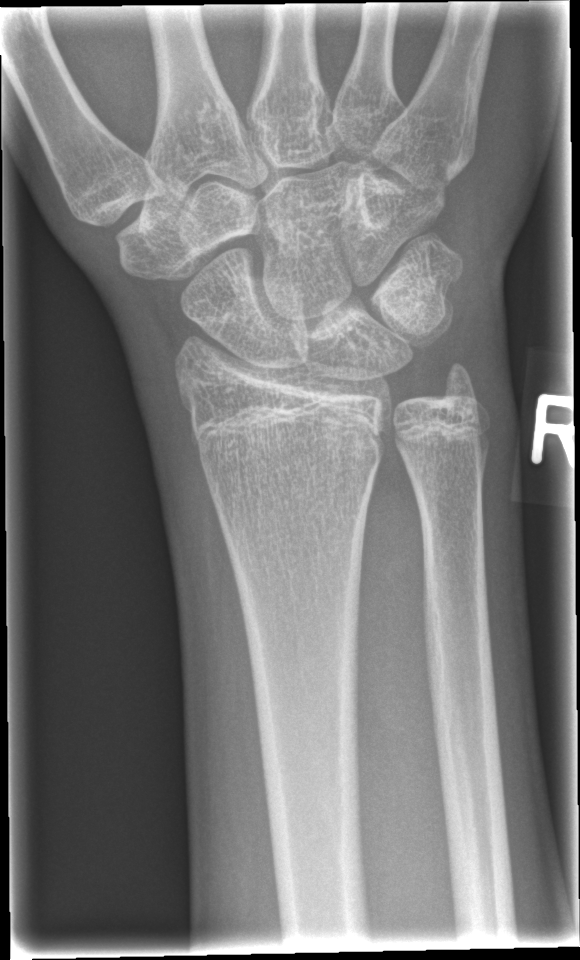

Right wrist XR · AP projection · 14.7y F · 580 x 960 px —
No fracture bounding box.